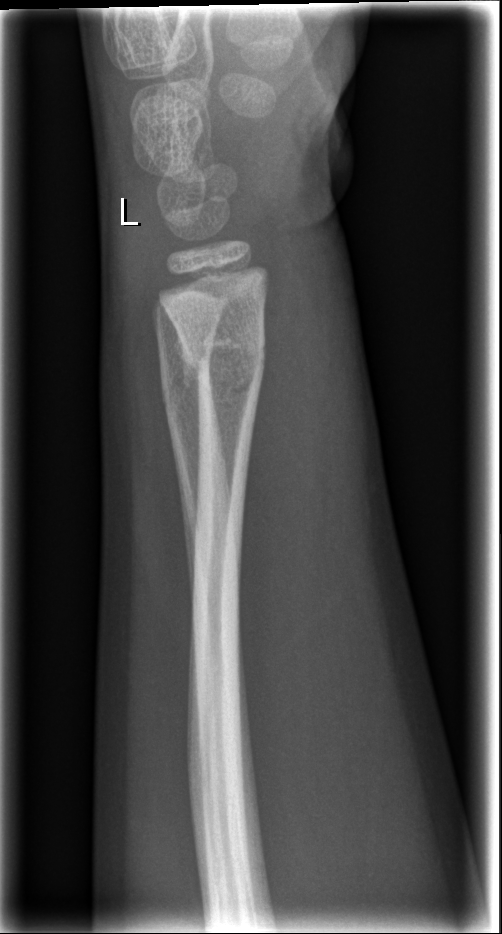

Lat projection; L pediatric wrist radiograph; presentation radiograph; acquired on Siemens; 502x934
Fx: 1 @ 176,332,274,400